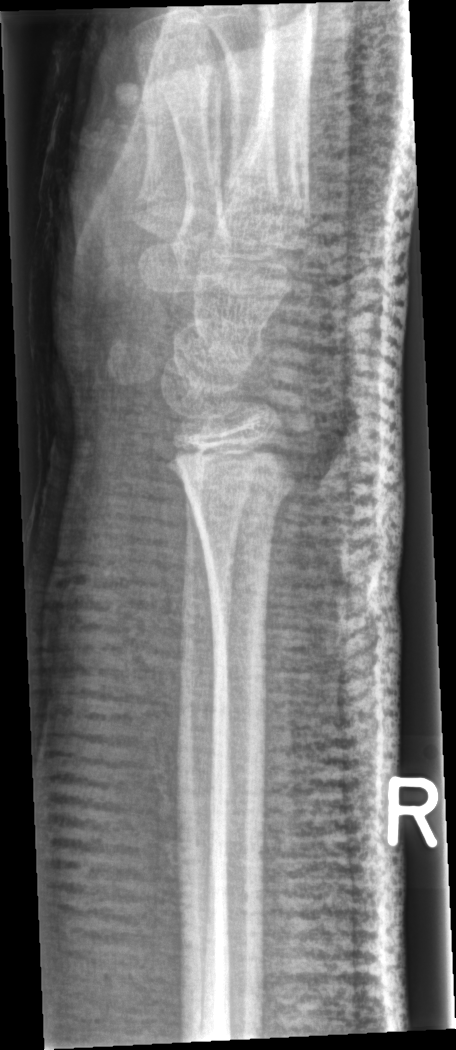
Lateral · R wrist radiograph · female, 8.8 yo.
(boxes as x1,y1,x2,y2 (top-left / bottom-right, pixel units))
AO classification = 23r-M/2.1
bone fracture = [179, 464, 301, 521]